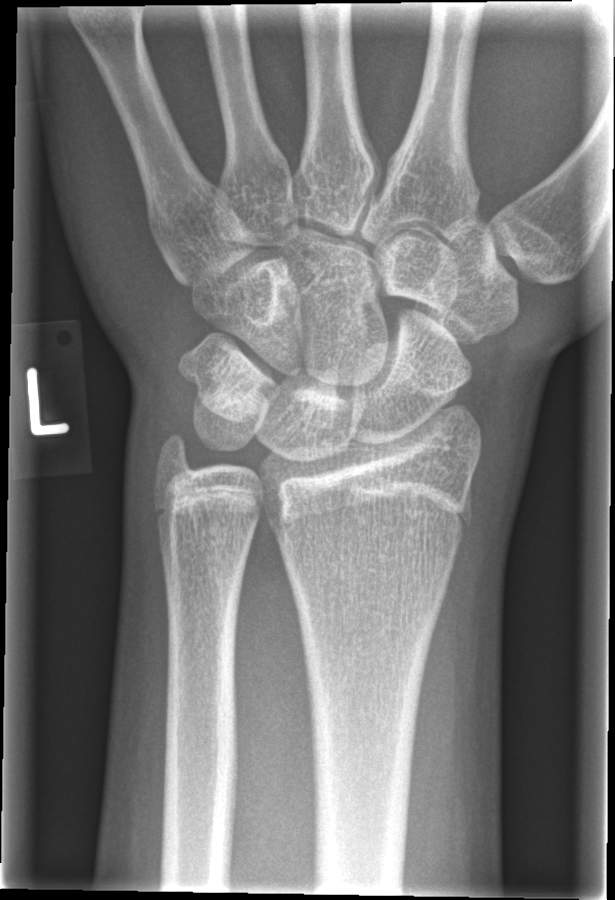

Frontal | Lt wrist X-ray | age 14.8 y, female.
Fracture = none labeled